Lt wrist XR; lateral view
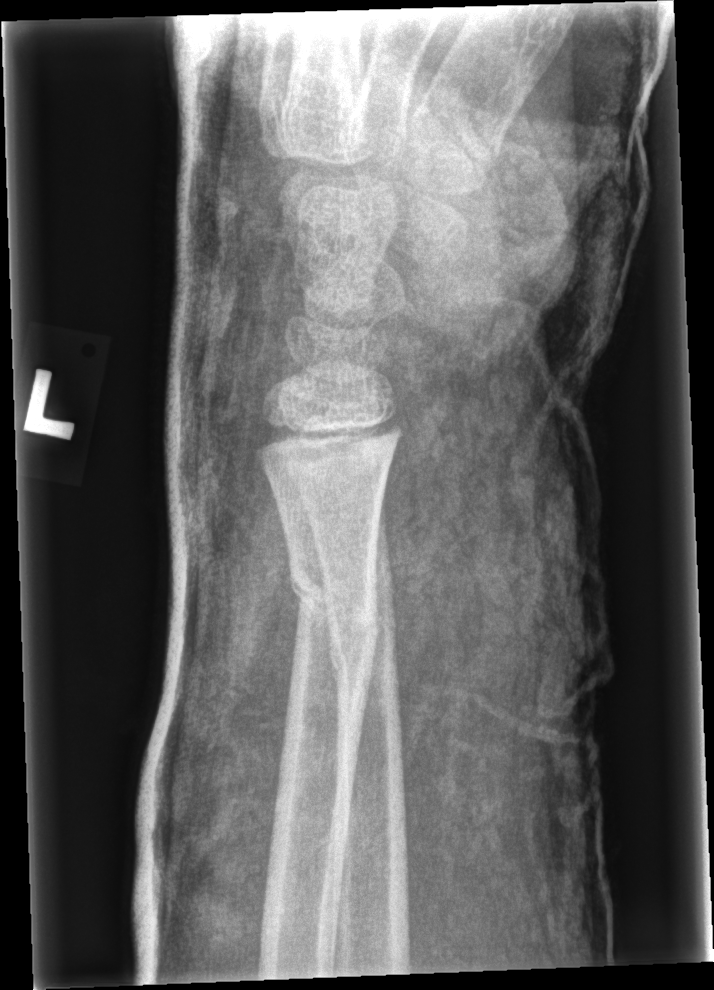 One bone fracture at 284 564 387 652.